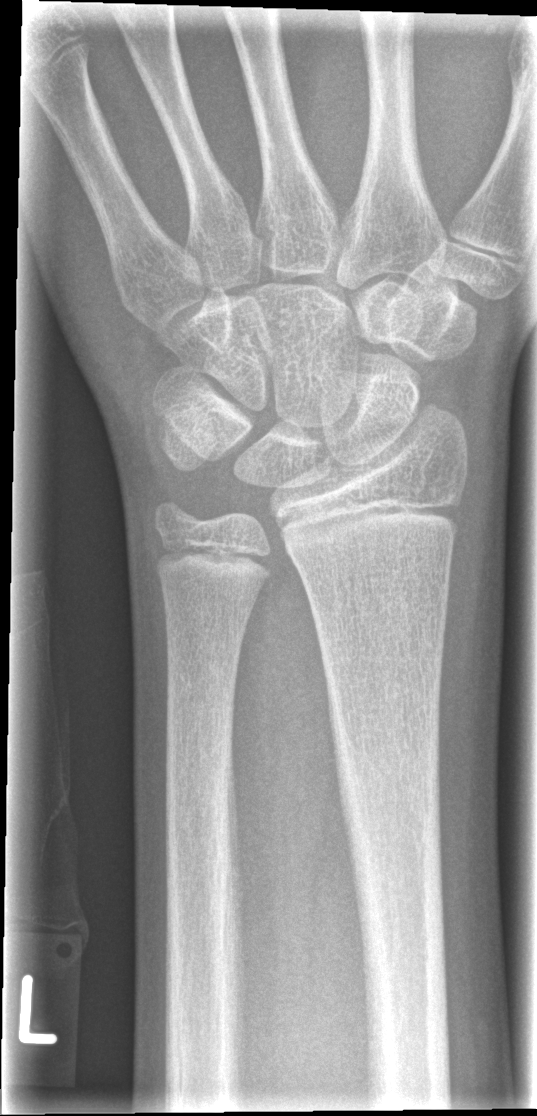

Frontal projection; left wrist X-ray; 12-year-old male; image 77.3 mm wide
fracture: none labeled